Lateral view | left wrist plain film | pediatric patient (boy, age 15.5) | cast in situ.

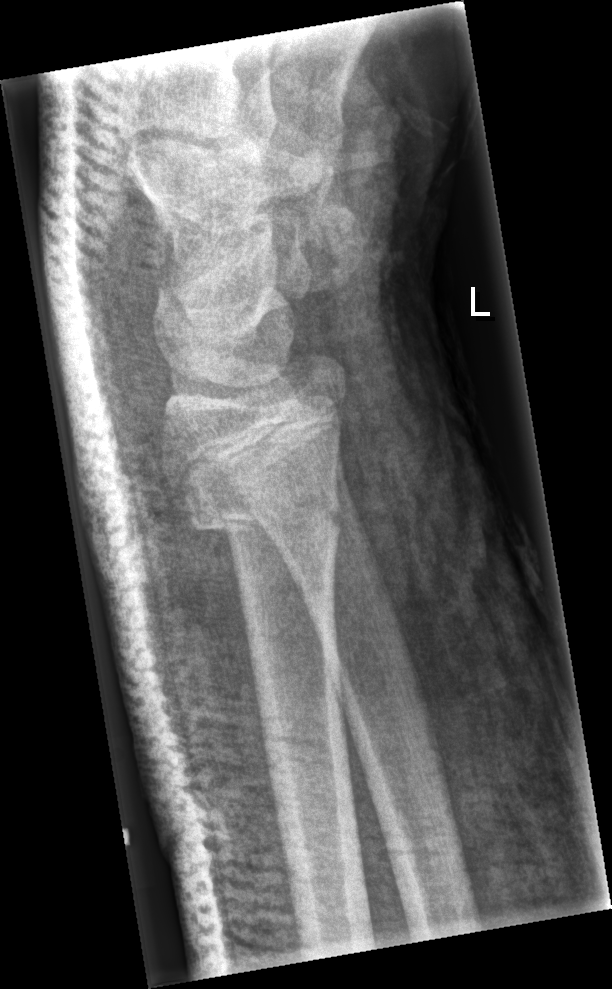

Fx: 1 @ (179, 480, 349, 552)
AO/OTA: 23r-M/3.1; 23u-E/7